Lt wrist plain film; frontal; imaged through cast —

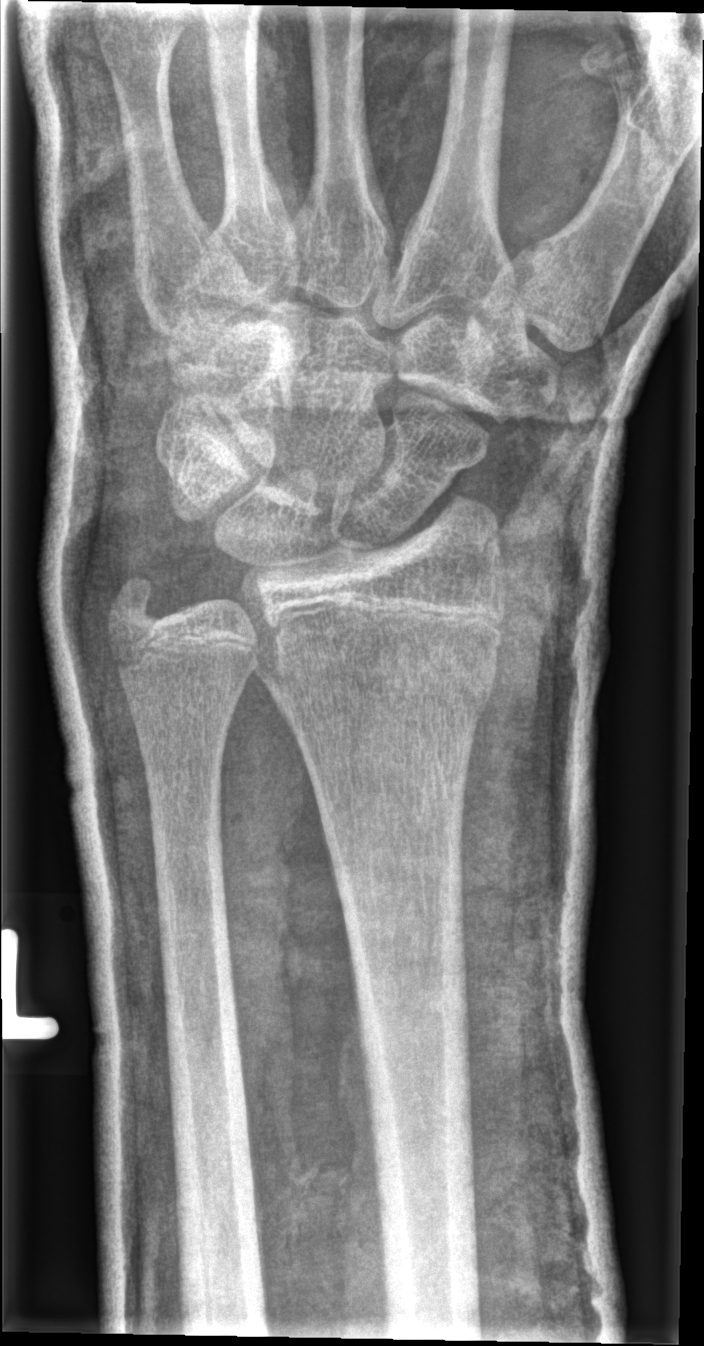
(boxes as x1,y1,x2,y2 (top-left / bottom-right, pixel units))
AO classification: 23r-M/3.1
bone fracture: 1 @ 259,620,499,725